Posteroanterior view; right wrist XR; Siemens; 78.5 mm image width; image size 545x1174

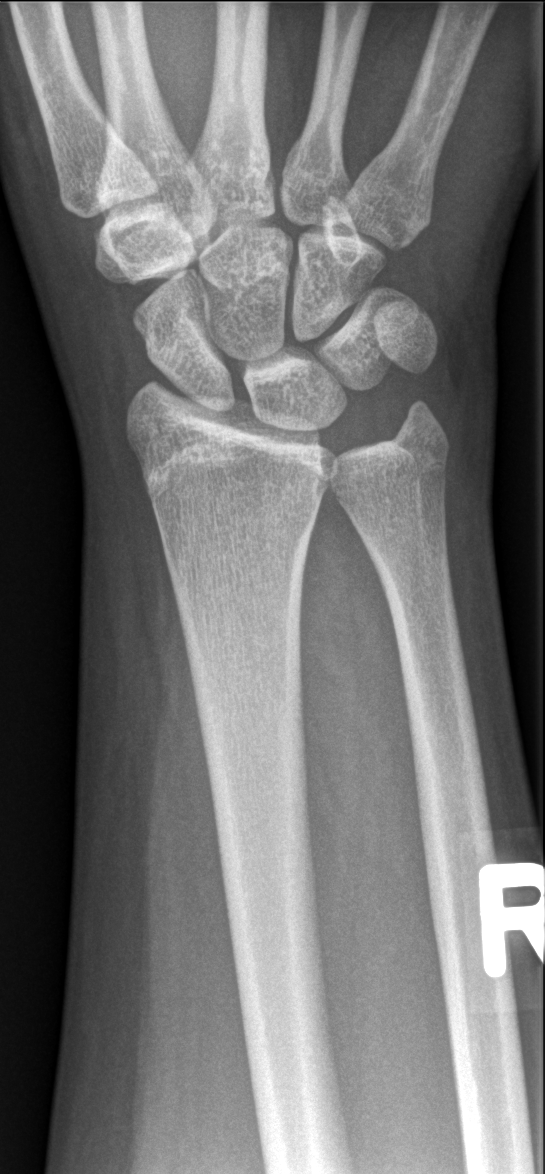 FINDINGS — Fracture: none labeled.